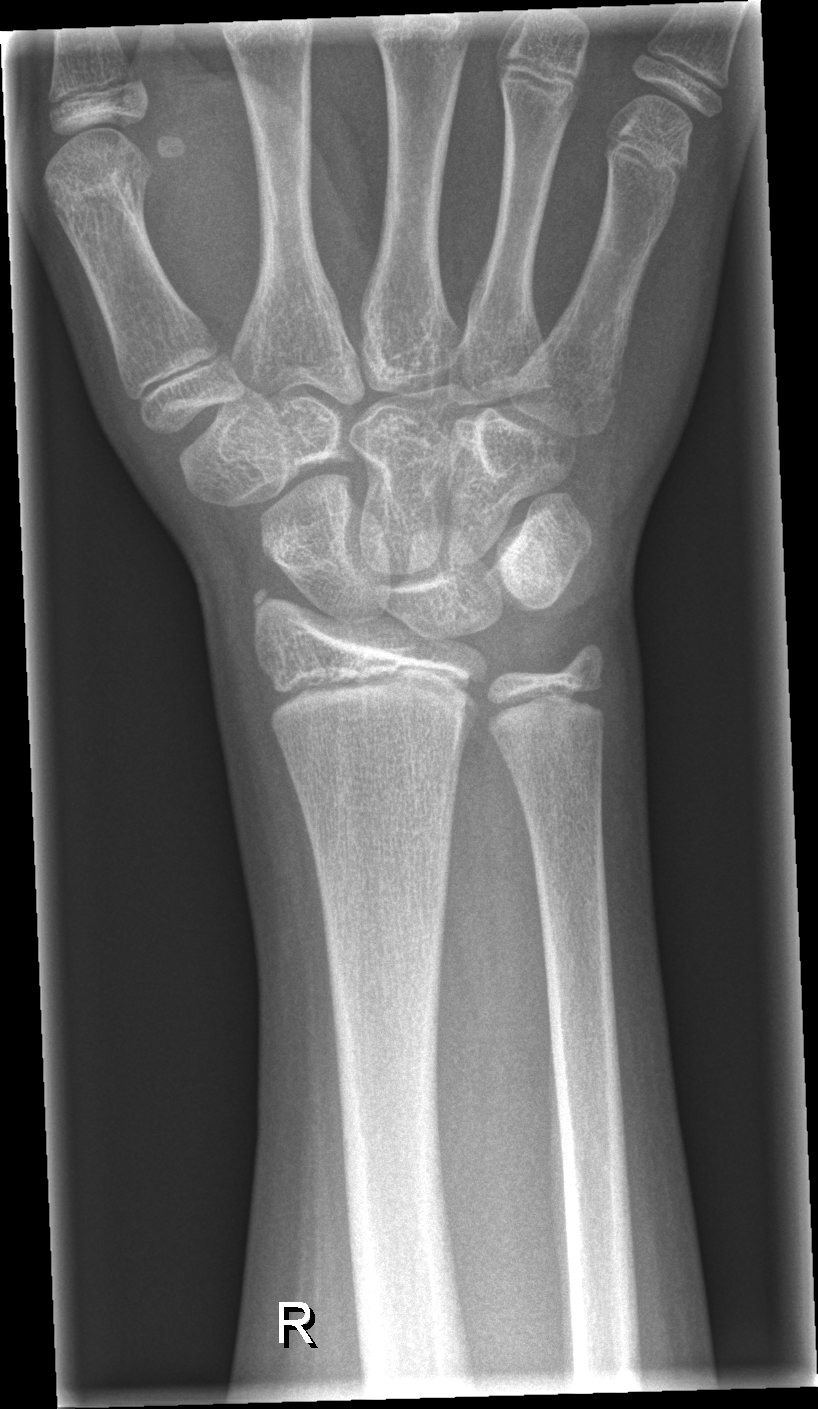
Frontal | R pediatric wrist radiograph | 9.9-year-old female | presentation radiograph | 818 by 1409 pixels.
Fracture: none labeled.